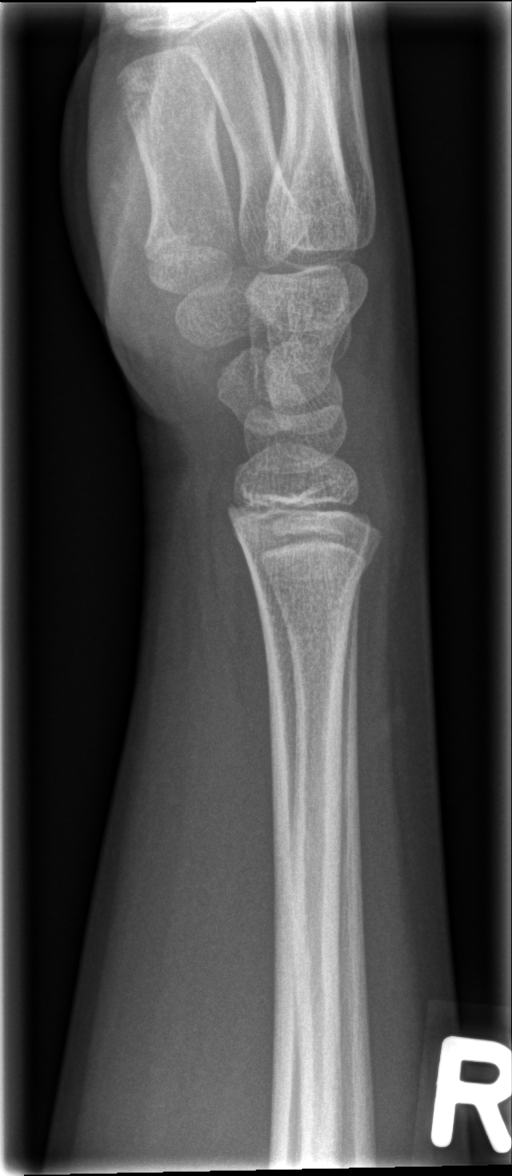 Right wrist X-ray | lat view:
Bone fracture: 247,546,381,611.